Right wrist pediatric wrist radiograph; AP projection; 13-year-old boy —

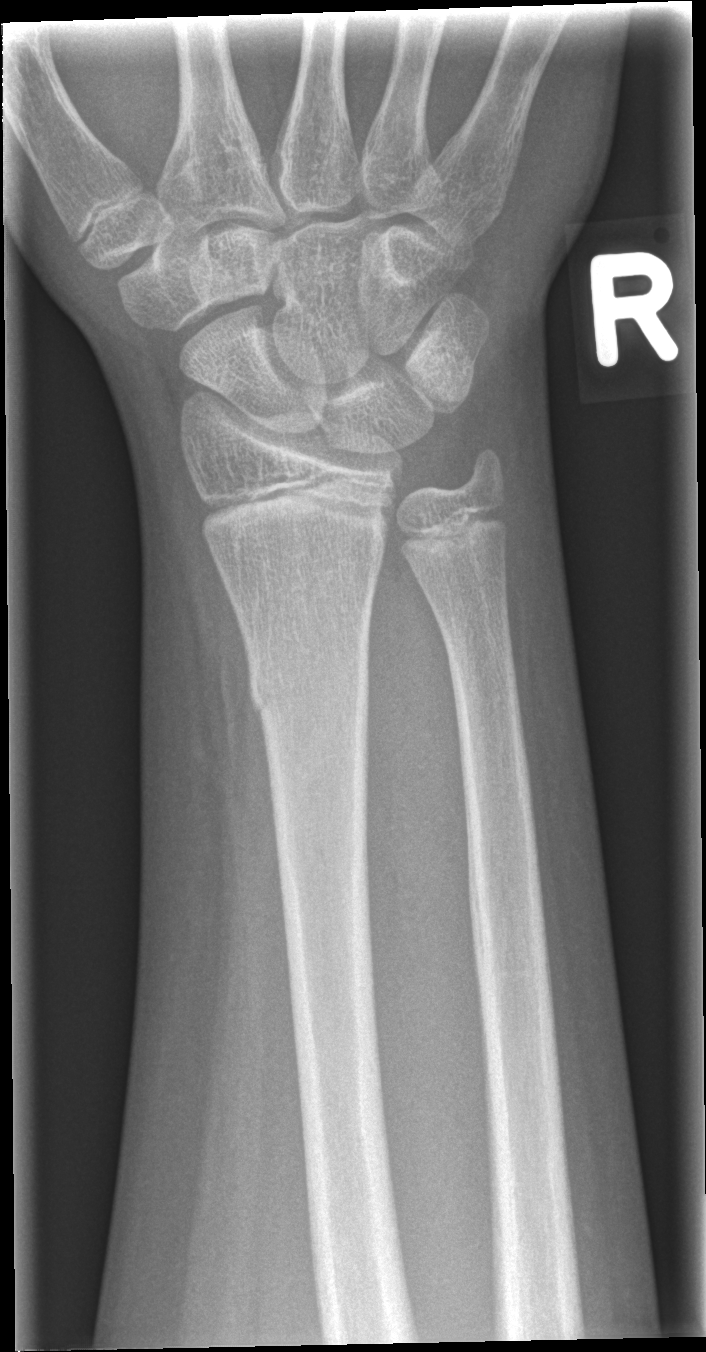

(pixel coordinates, top-left origin, xyxy)
Q: What is the AO/OTA classification?
A: AO code 23r-M/2.1
Q: Locate any fractures.
A: Fracture identified at 243 649 373 733